Frontal; L wrist radiograph; pediatric patient (male, age 3.2); follow-up; 75.2 mm image width —

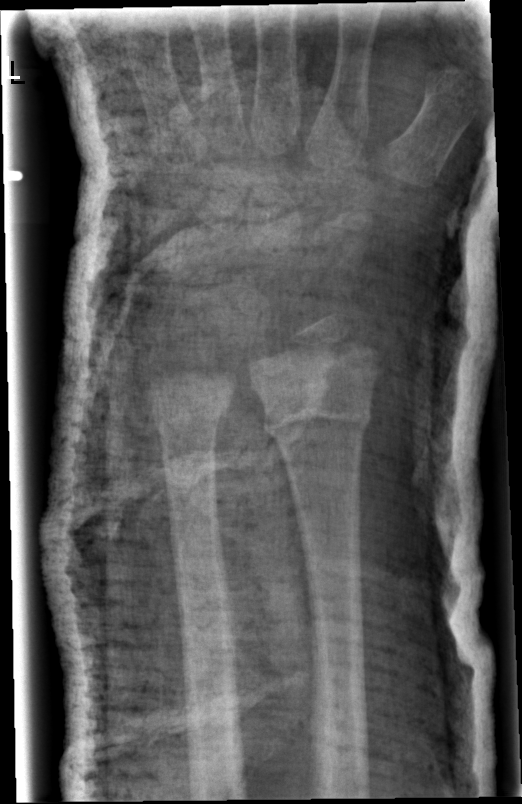
Bone fracture identified at bbox(259, 396, 374, 444) bbox(149, 390, 235, 435).
Fracture classified AO/OTA 23r-M/3.1; 23u-M/2.1.